Left wrist XR; AP; presentation radiograph; acquired on Siemens. 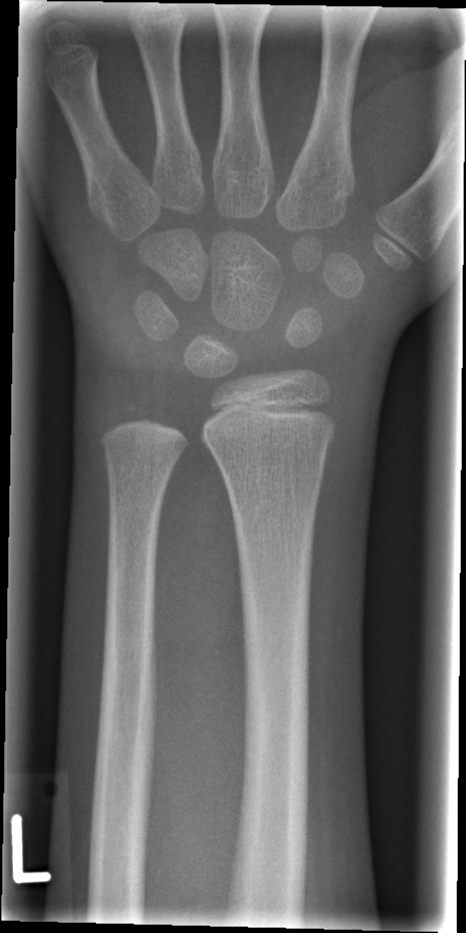

Q: Fracture present?
A: No fracture bounding box